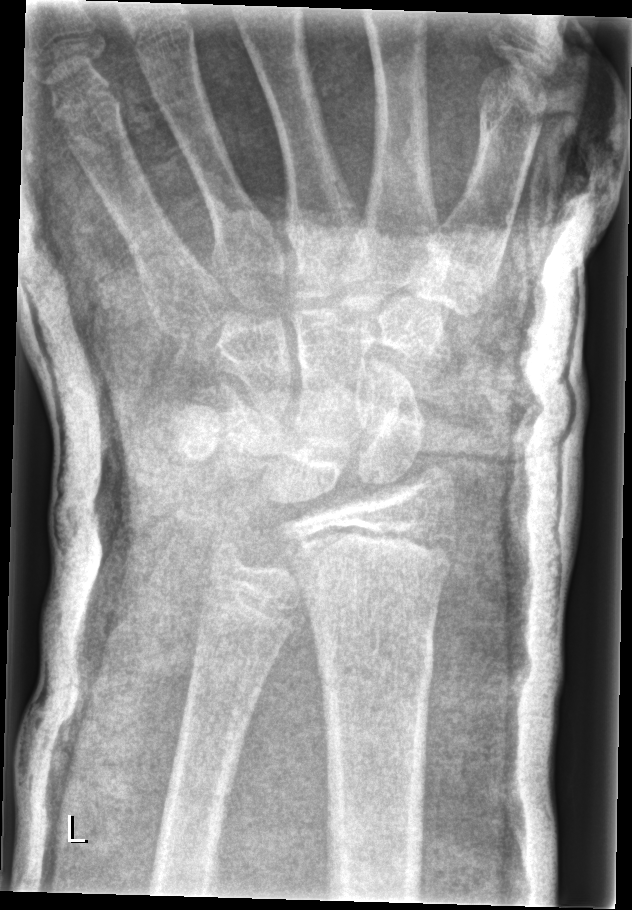 PA projection | L wrist X-ray | female, 11.7 yo | subsequent exam | 632 by 910 pixels —
{"_coords": "coordinates are [x1, y1, x2, y2] in image pixels", "boneanomaly": "bbox(192, 490, 321, 672)", "fracture": "bbox(304, 613, 444, 690)"}